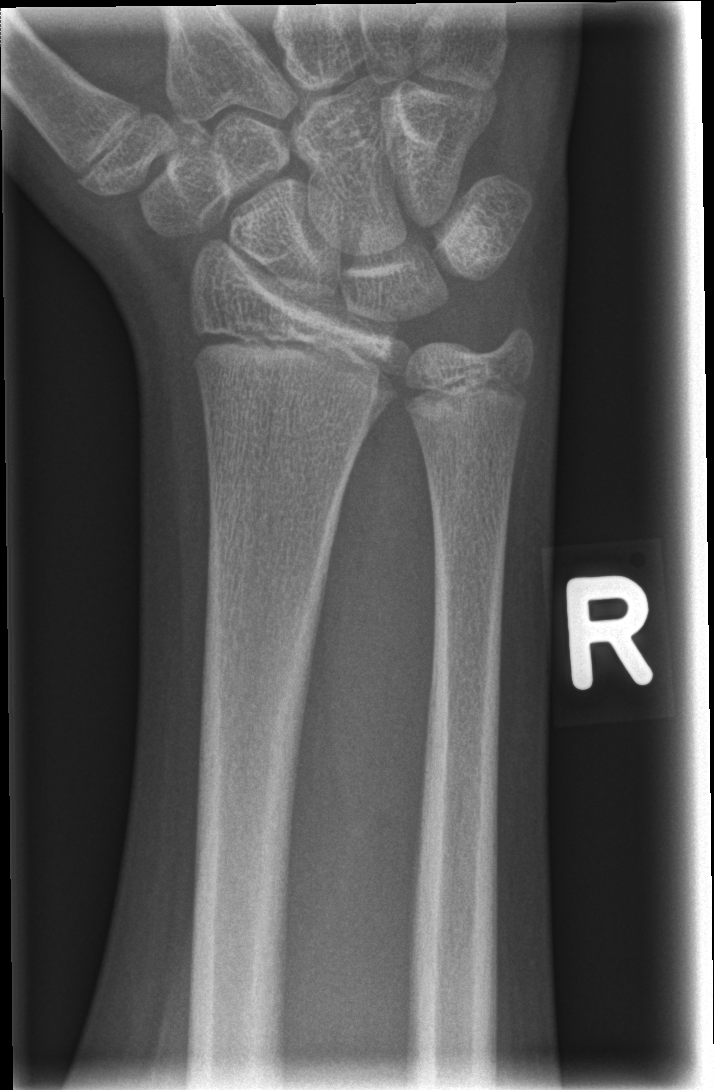
PA/AP view · right wrist X-ray.
fracture: none labeled